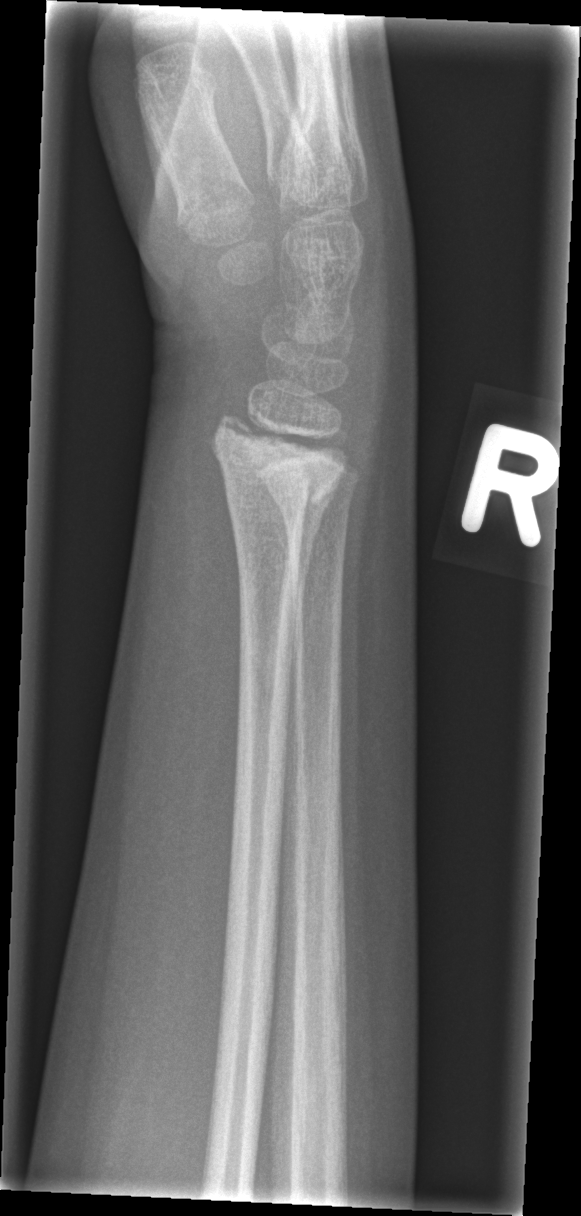

Right plain radiograph of the wrist, lateral view, 8.8-year-old boy.
- Bounding boxes in image-pixel xyxy.
- Fx — bbox(202, 408, 354, 530).
- One periosteal new bone at bbox(288, 471, 344, 700).
- Osteopenic.
- AO code 23r-E/2.1.